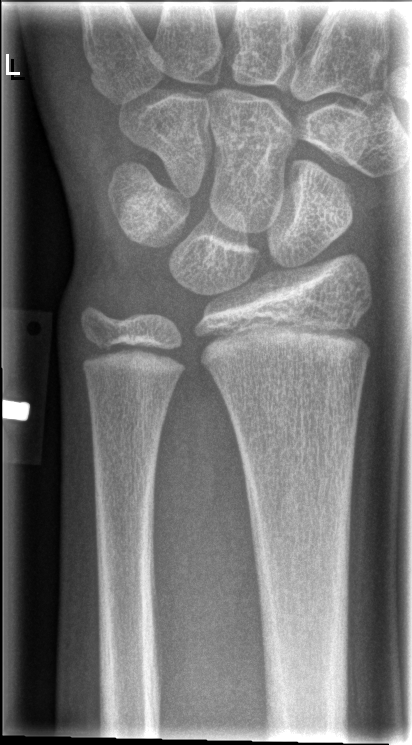
PA | left wrist pediatric wrist radiograph | index exam —
Q: Any fracture seen?
A: No fracture annotation